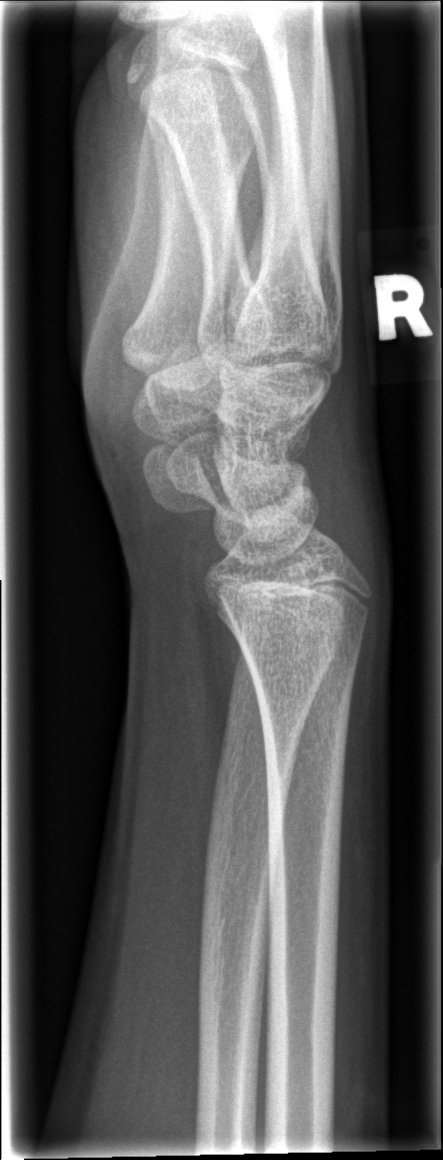 Lat projection, right plain radiograph of the wrist, presentation radiograph, acquired on Siemens, 443 by 1160 pixels:
Fx: none labeled